Lat view | R wrist radiograph | 8.9y M | image 47.2 mm wide:
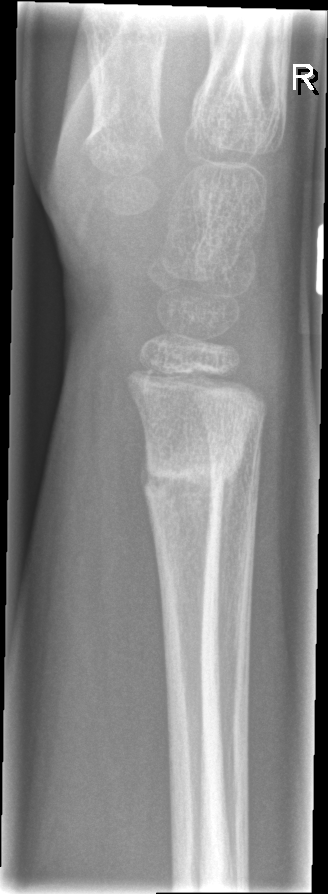

AO code: 23r-M/3.1; 23u-M/2.1
Fx: 1 @ (137, 452, 240, 504)
Periosteal new bone: 1 @ (217, 466, 241, 640)